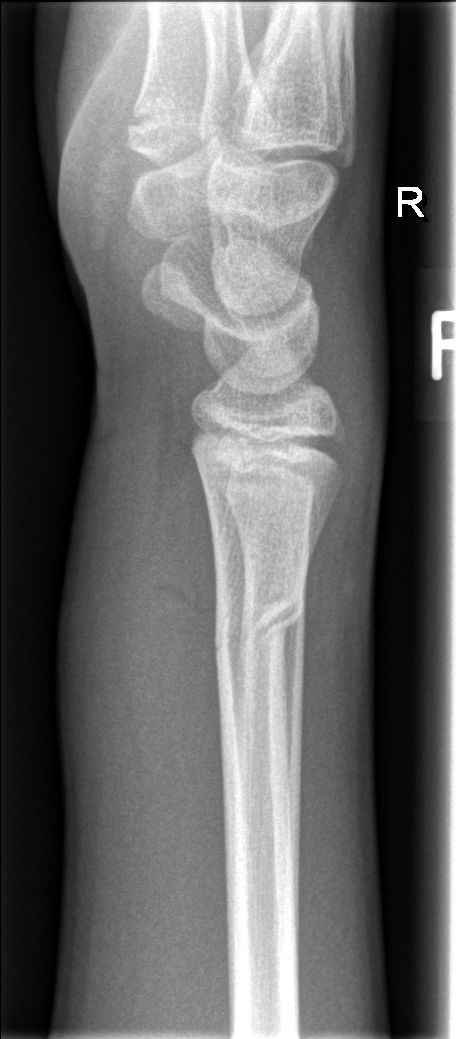 Right wrist pediatric wrist radiograph · lateral view · 13.2y M · initial study · detector: Siemens · 65.7 mm image width
pronator quadratus fat-pad sign = 120 409 234 954
AO code = 23r-M/2.1
bone fracture = 1 @ 210 580 310 677